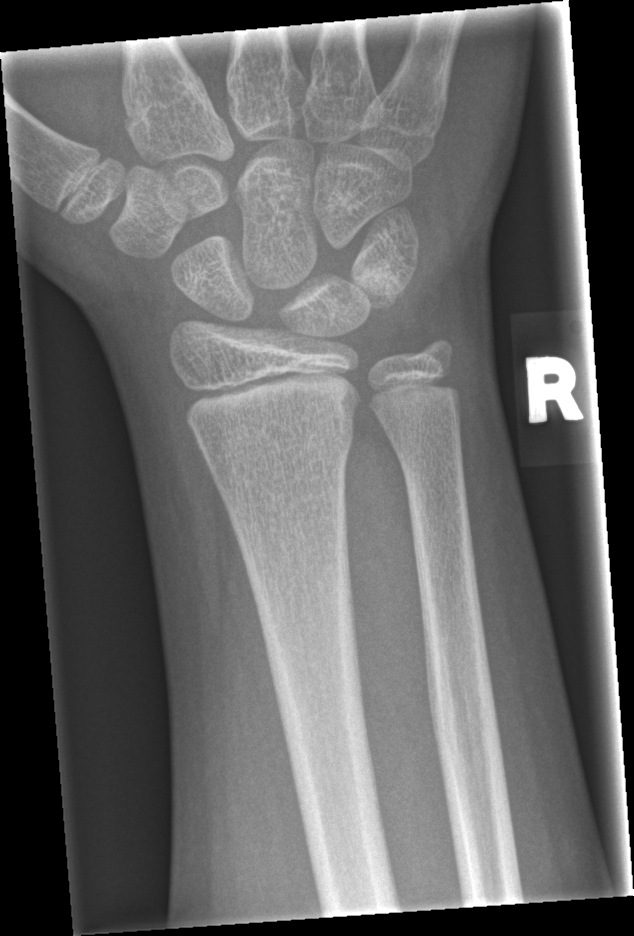
Right wrist radiograph | PA/AP | image size 634x936
Fx identified at [199, 416, 358, 487].
AO code 23r-M/2.1.